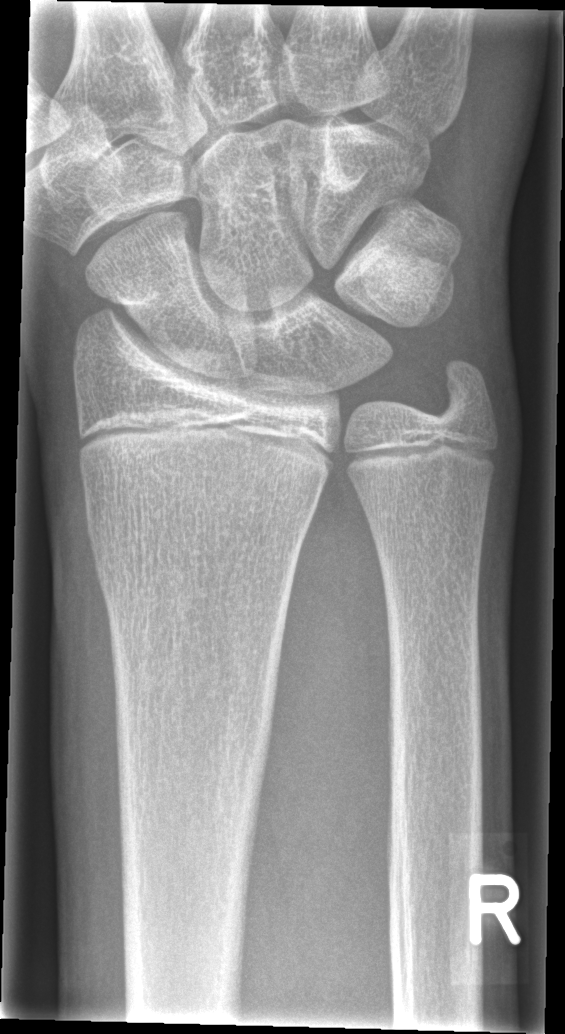 Right wrist plain radiograph of the wrist | posteroanterior | pediatric patient (boy, age 15.2).
fracture: none labeled